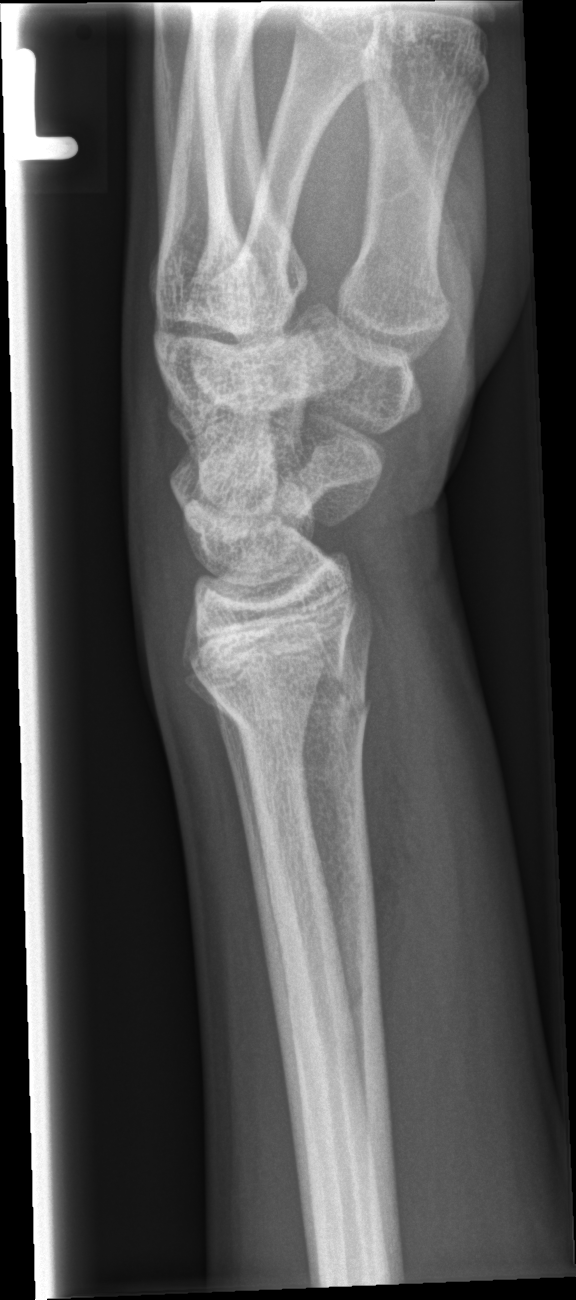 Lat | left wrist radiograph | pediatric patient (boy, age 17.3) | presentation radiograph —
Bounding boxes in image-pixel xyxy.
One fracture at <210,654>-<379,754>.
Pronator quadratus fat-pad sign: <360,629>-<426,1024>.